Lt plain radiograph of the wrist; lat; age 13.4 y, male 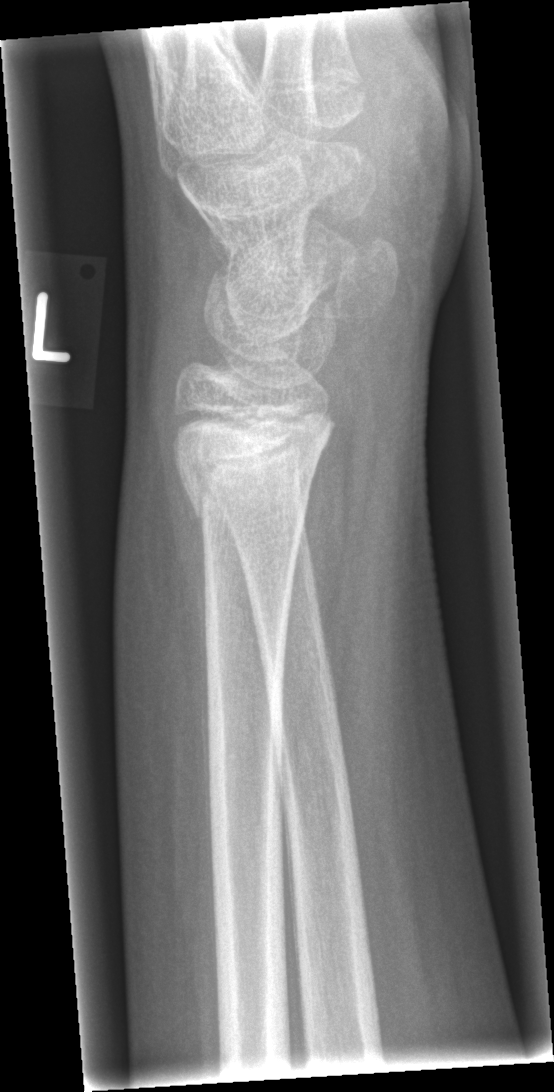 {
  "_coords": "bounding boxes in image-pixel xyxy",
  "fracture": "1 @ 166 436 326 544"
}